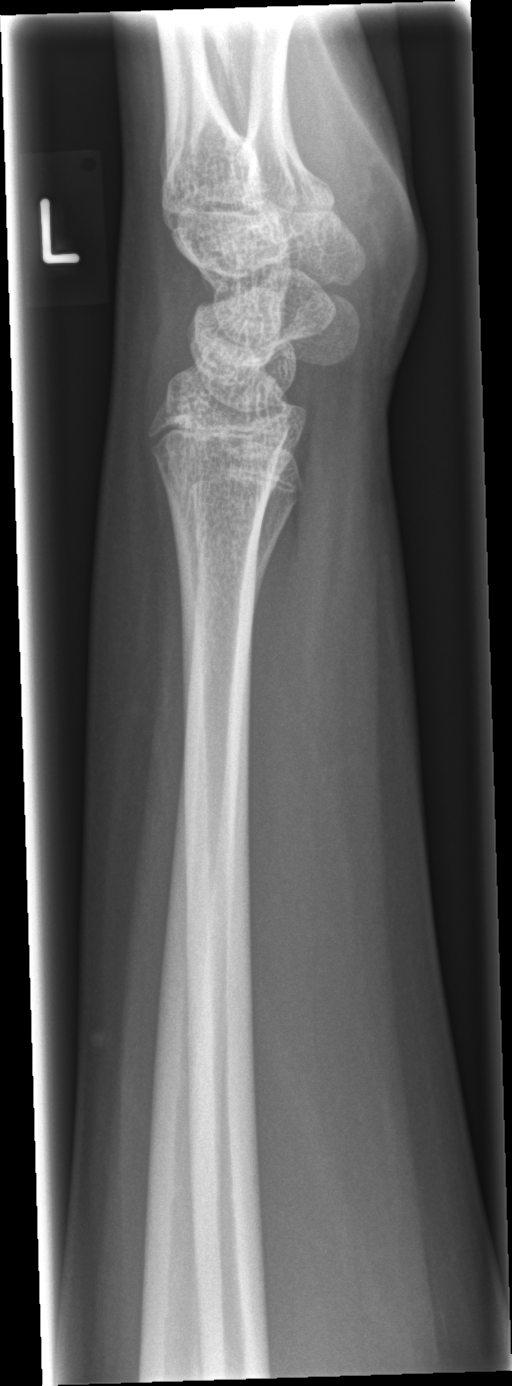
Lateral | left pediatric wrist radiograph | age 14.1 y, girl
  fracture: none labeled